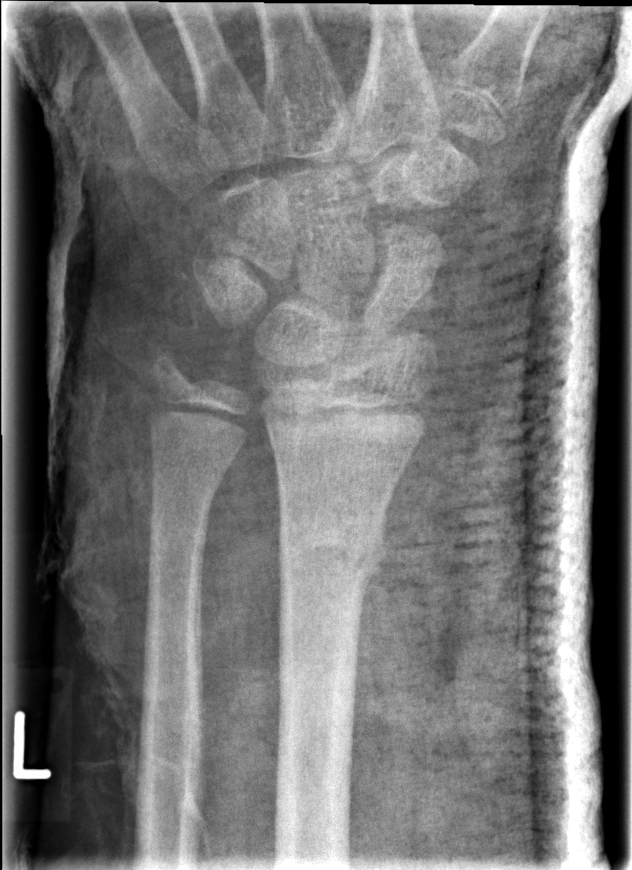

L wrist radiograph | AP view —
Findings: (coordinates are [x1, y1, x2, y2] in image pixels) One fracture at <276,517>-<389,587>. AO code 23-M/2.1.